Right plain radiograph of the wrist · lateral projection · 10.7y M · detector: Siemens —
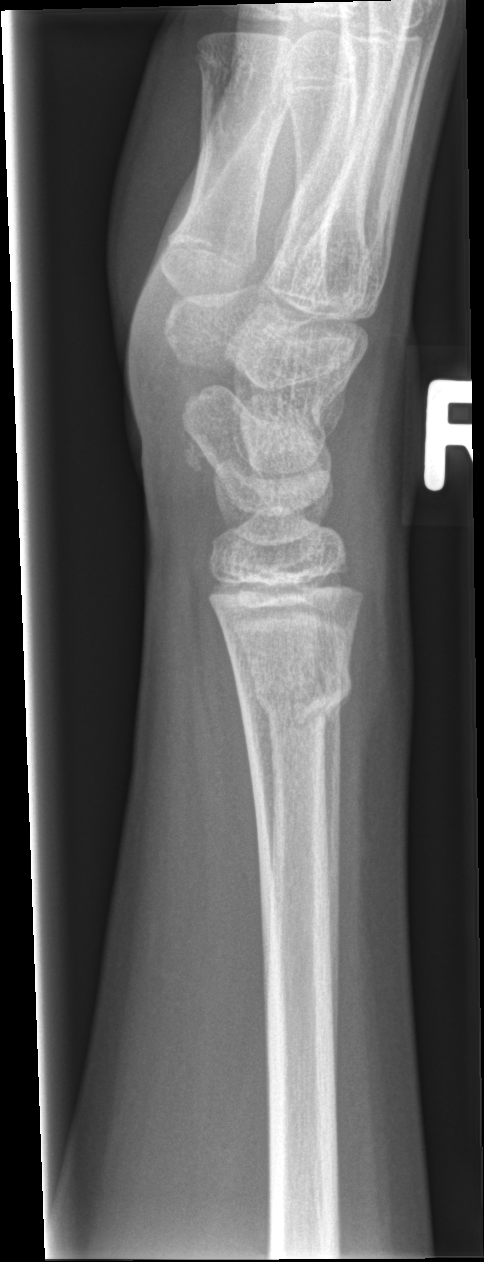
Soft-tissue swelling = 1 @ 334 522 415 859
AO code = 23-M/2.1
Fx = 234 653 354 735
  251 671 329 728